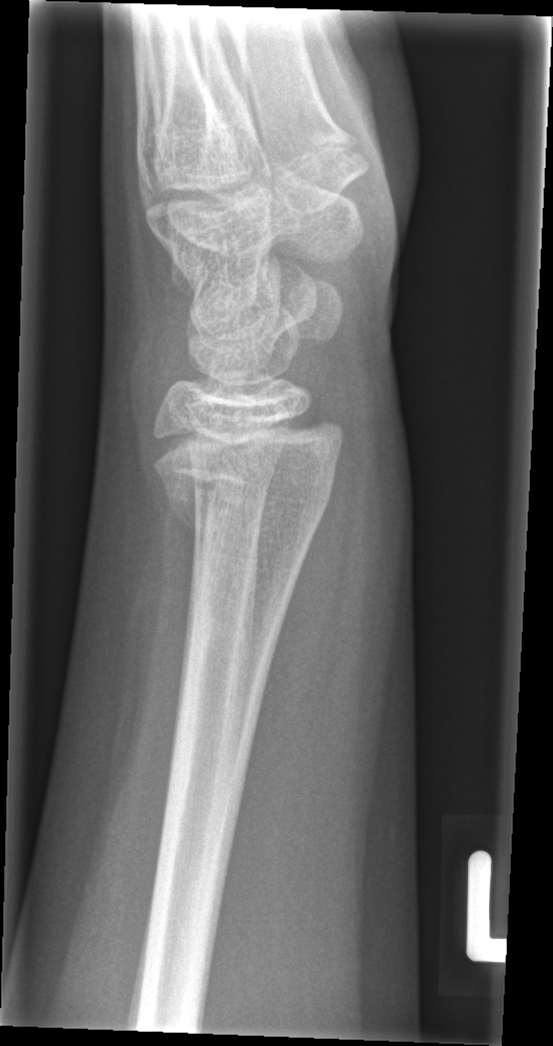

Lat view, left wrist plain radiograph of the wrist.
(coordinates are [x1, y1, x2, y2] in image pixels)
AO classification = 23r-E/2.1; 23u-E/7
bone fracture = <150,405>-<344,536>